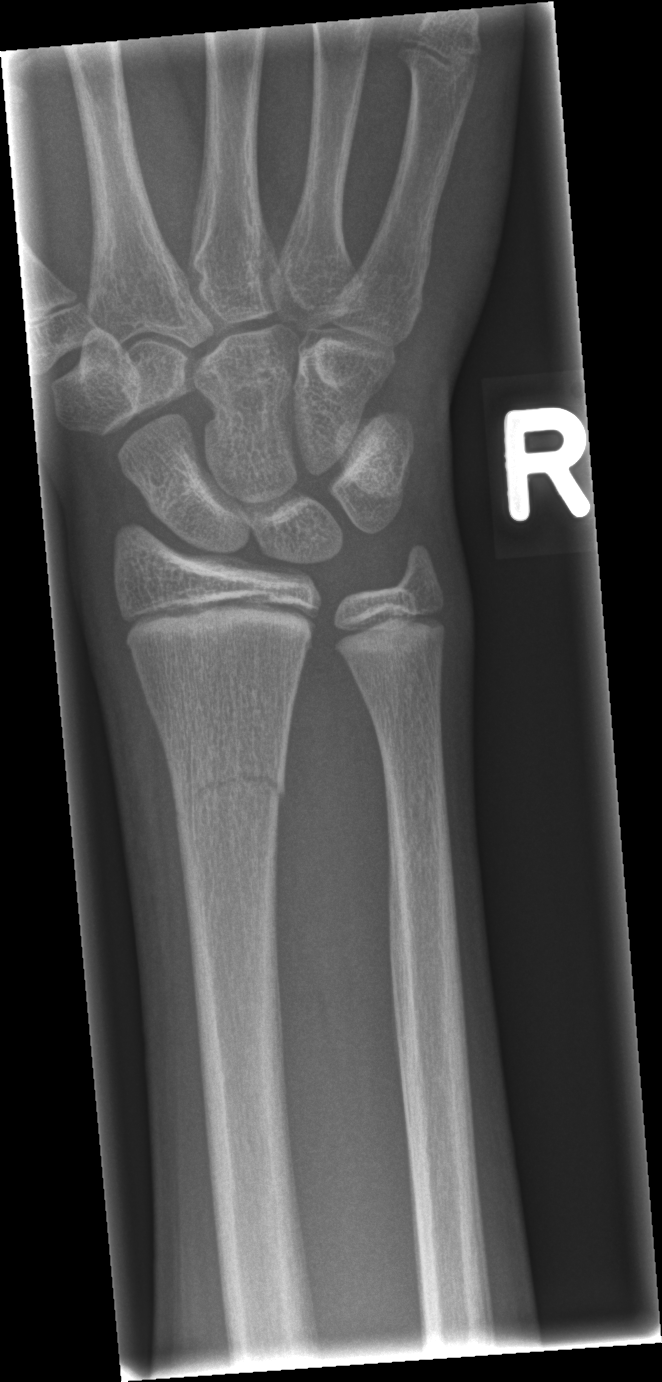
Posteroanterior view | right plain radiograph of the wrist | 14.3-year-old boy —
{"_coords": "coordinates are [x1, y1, x2, y2] in image pixels", "fracture": "1 @ (173, 757, 290, 823)"}